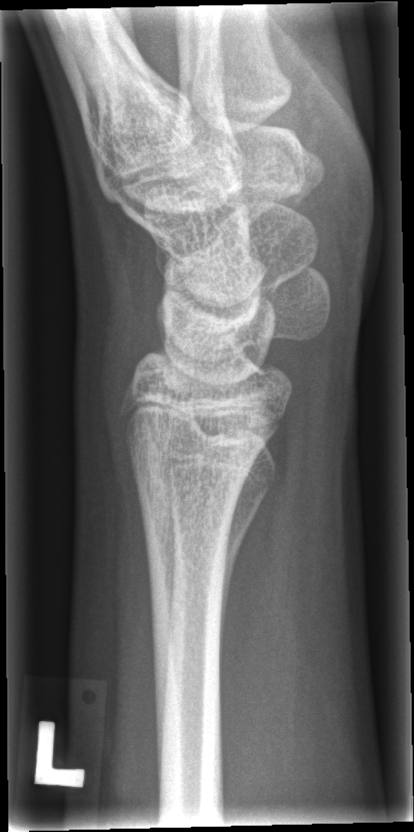
Lateral view · left wrist radiograph · detector: Siemens.
Bone fracture: none labeled